Lat projection | L plain radiograph of the wrist | cast in situ. 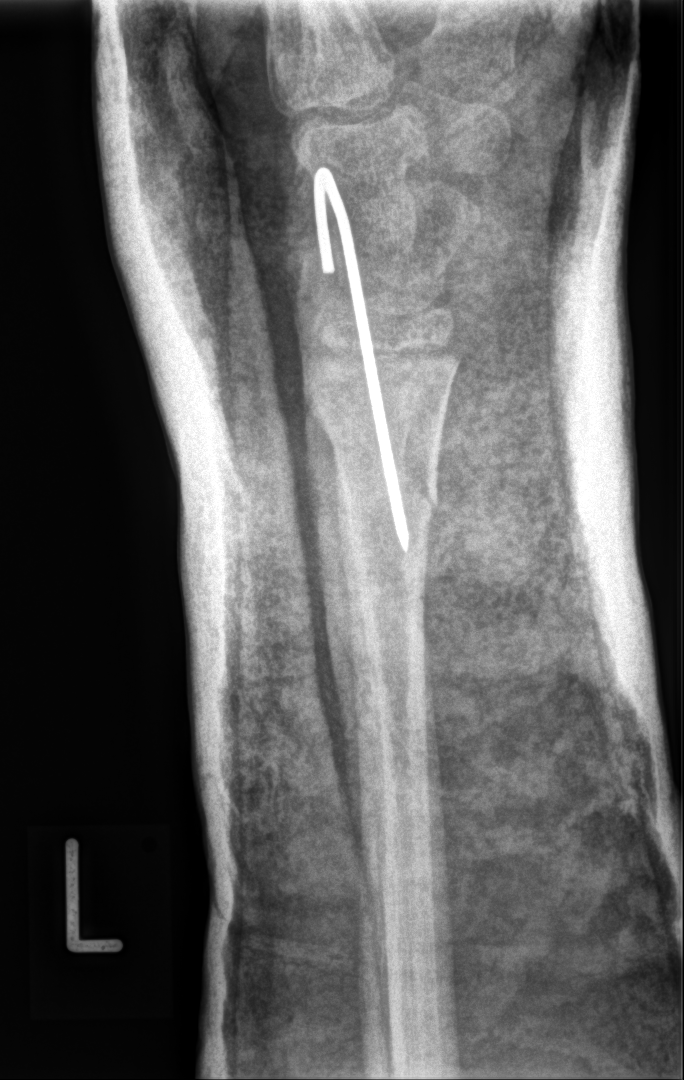
Pixel coordinates, top-left origin, xyxy.
One metallic hardware at 310,162,411,554.
Bone fracture: 296,356,452,518.